Left wrist pediatric wrist radiograph; lateral 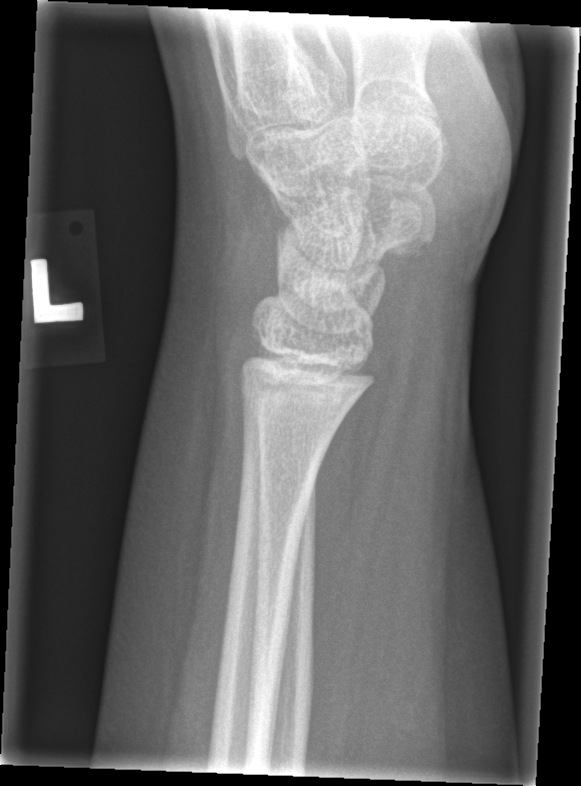
Q: Any fracture seen?
A: No fracture bounding box